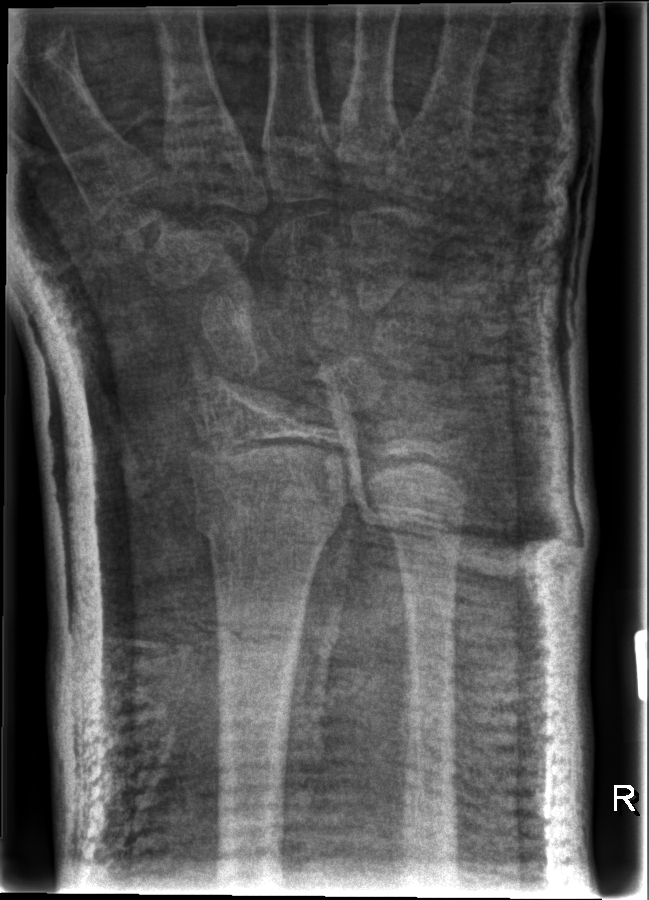 Posteroanterior projection · right wrist pediatric wrist radiograph · age 10.2 y, boy · follow-up:
- AO/OTA classification: 23-M/2.1.
- Fracture: [192, 490, 348, 552].